AP view; L wrist XR; index exam: 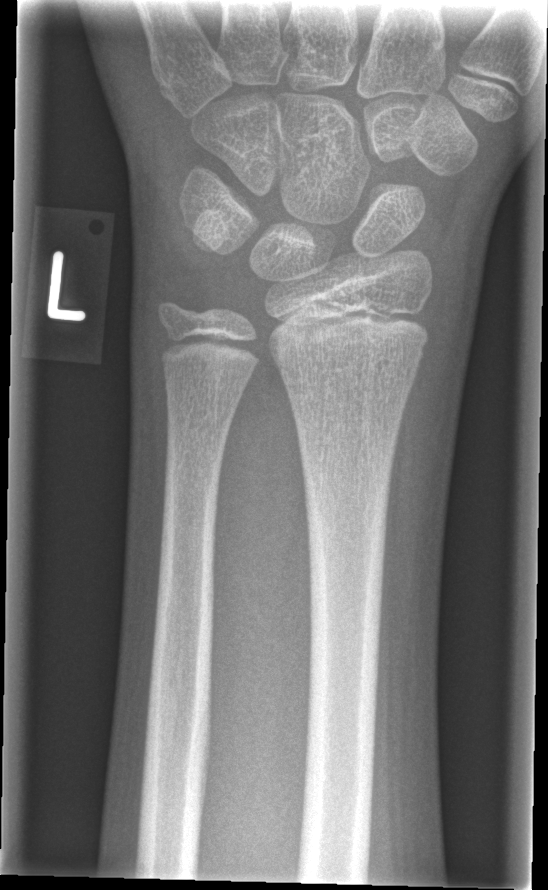
* No fracture annotation.